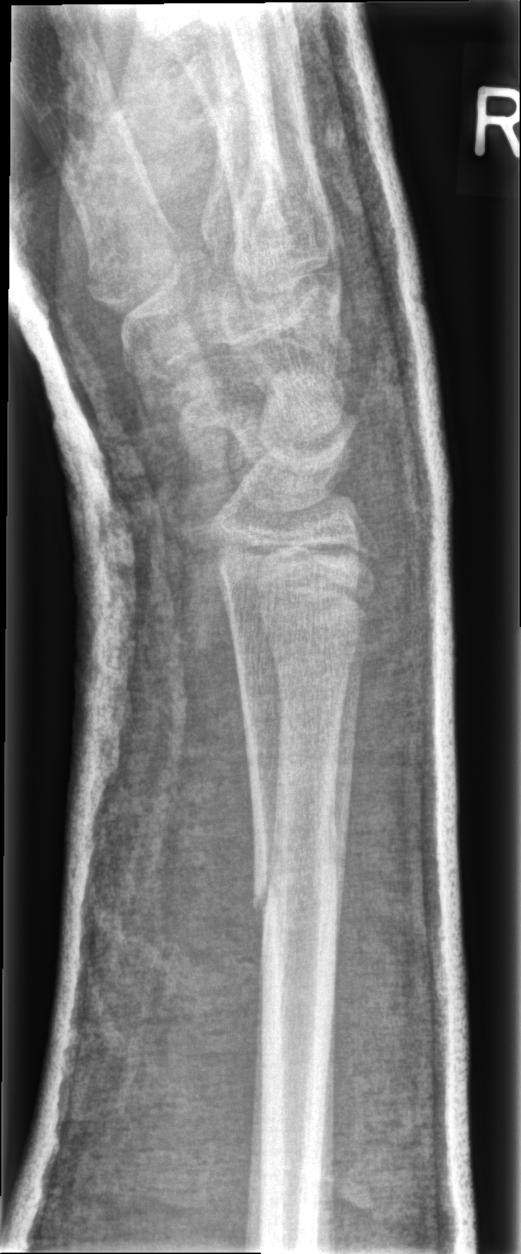
Lateral; Rt pediatric wrist radiograph; age 13.5 y, boy; in cast —
* Coordinates are [x1, y1, x2, y2] in image pixels.
* Fracture — [x1=248, y1=852, x2=347, y2=921].